AP projection, right wrist plain film, 13.8y M.

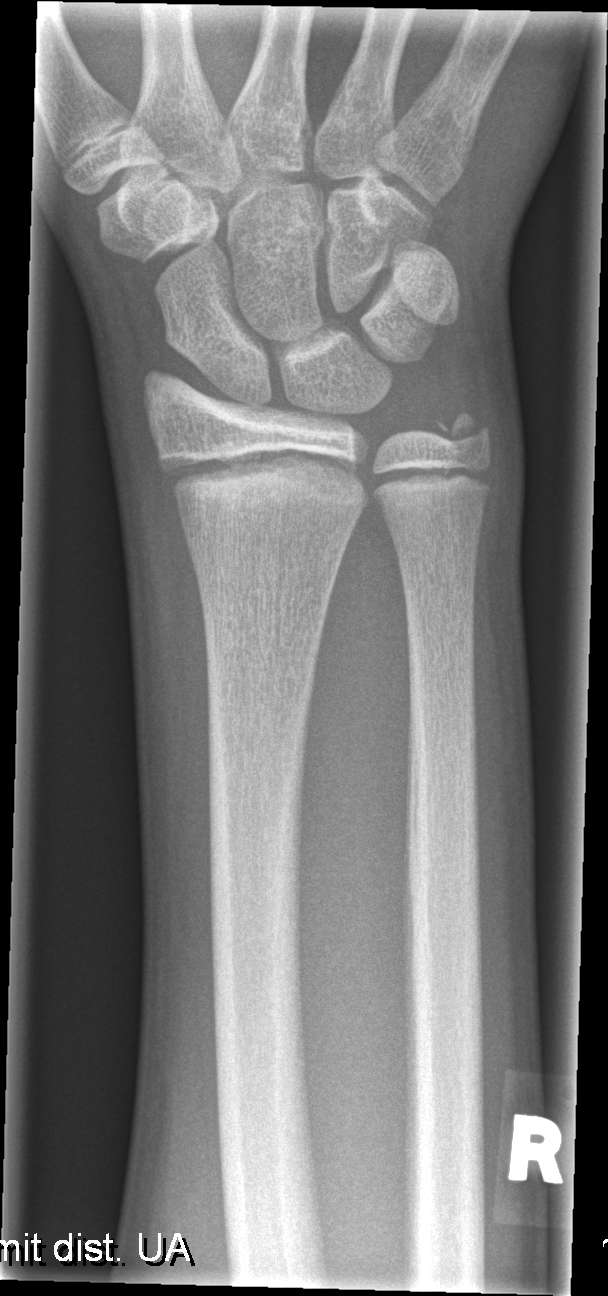 AO code 23r-E/2.1; 23u-E/7. Two Fx at 155,440,372,523 | 426,400,495,459.